Left wrist XR | lat | initial study | acquired on Siemens | 427 x 786 px.

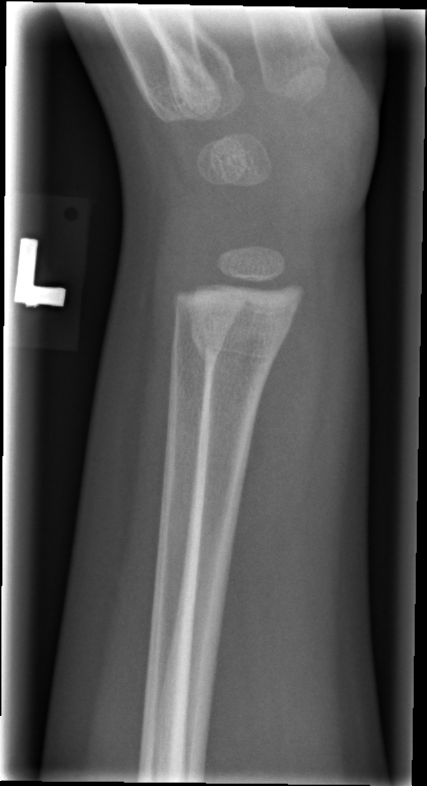
Bone fracture: (left=188, top=322, right=289, bottom=374) (left=166, top=322, right=229, bottom=372).